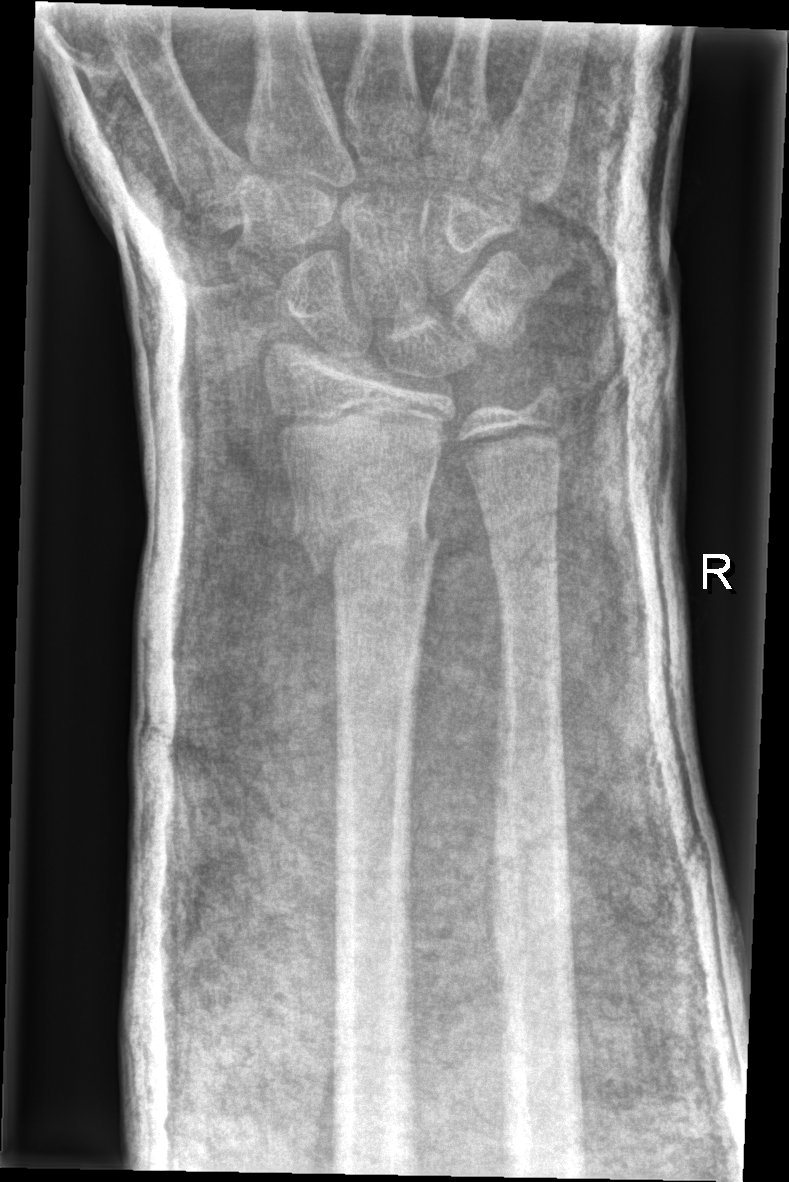 R wrist X-ray | AP | in cast —
{
  "fracture": "290 492 444 585; 481 527 565 592"
}